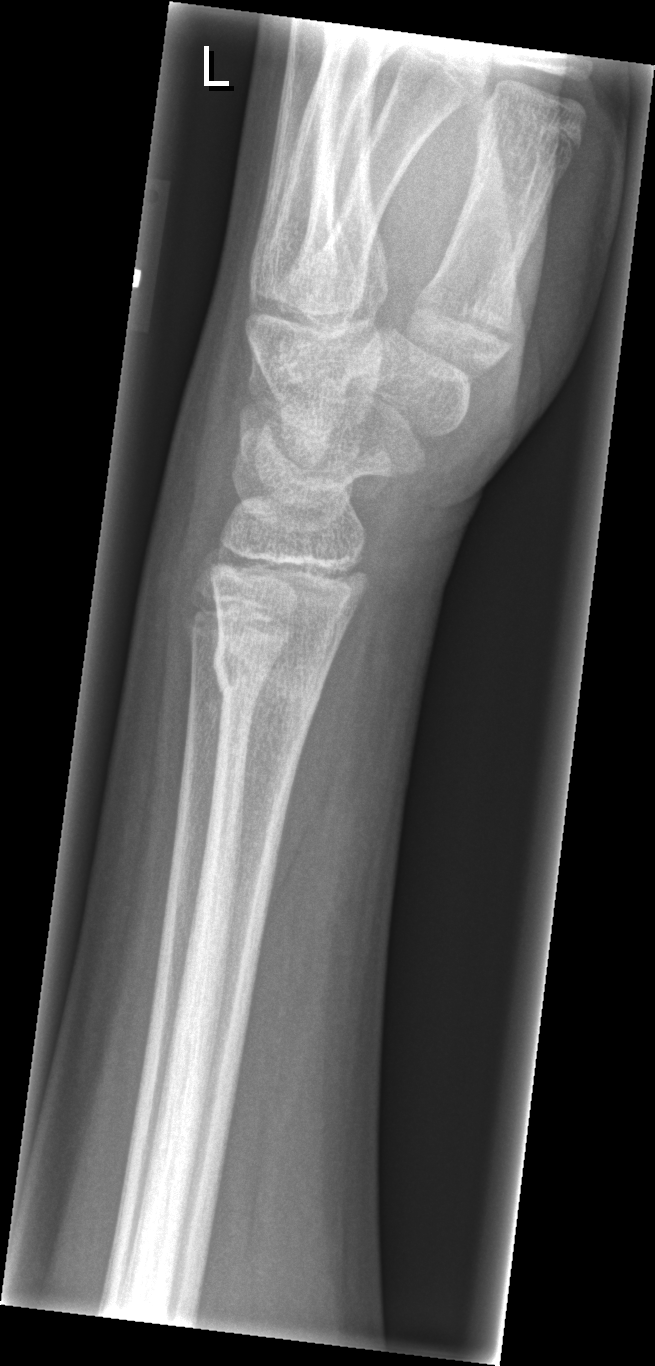
Lateral · Lt wrist XR · Siemens · image 94.3 mm wide
FINDINGS: (pixel coordinates, top-left origin, xyxy) Fx identified at 209,632,333,731. AO/OTA classification: 23r-M/2.1.